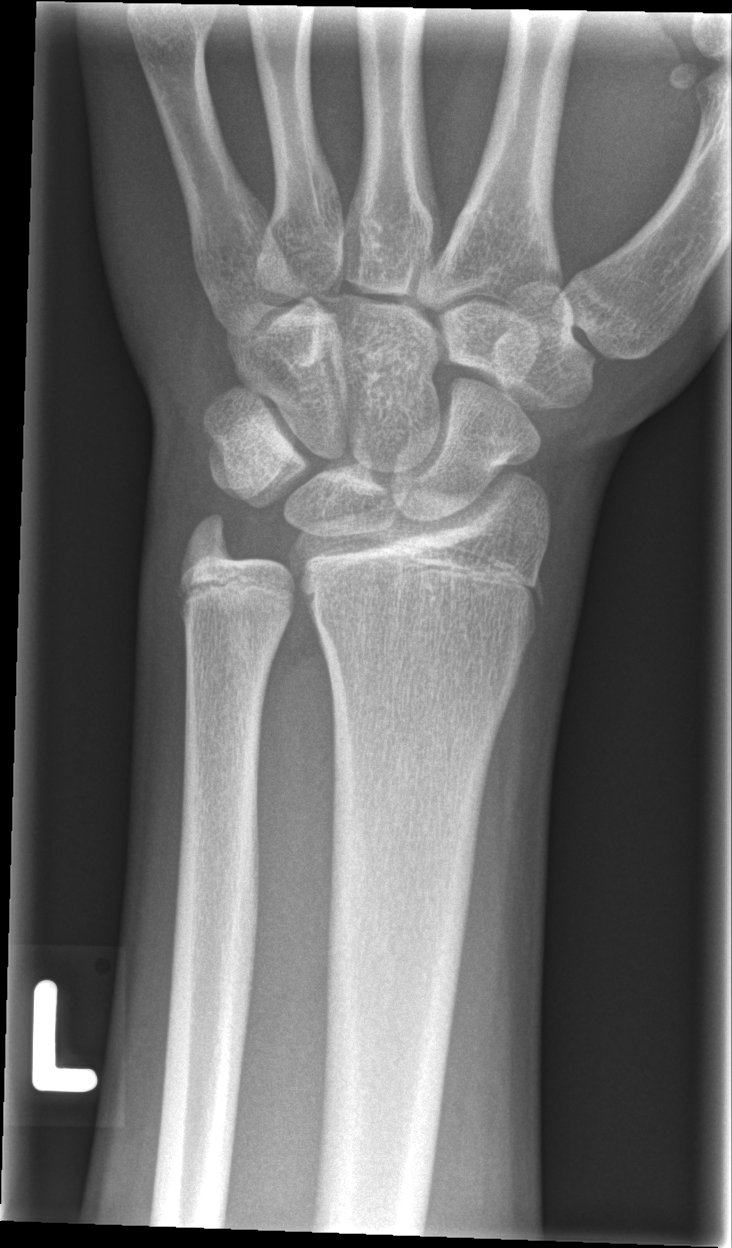 Lt wrist radiograph · PA projection · 732 x 1248 px:
Fx: none labeled